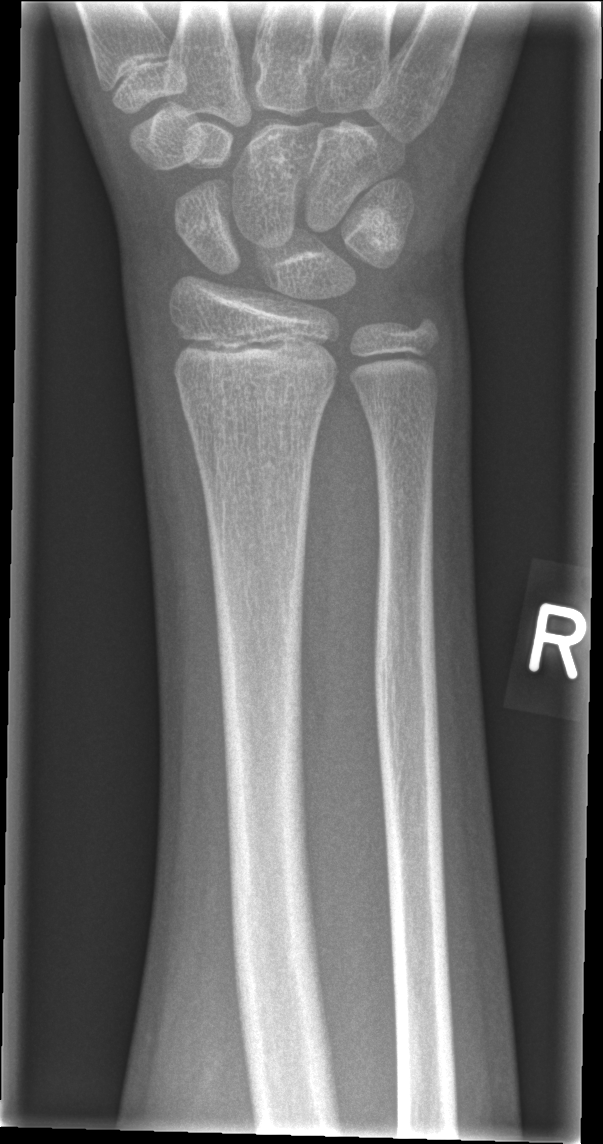

Right wrist plain film; PA view; age 9.4 y, girl:
- Pixel coordinates, top-left origin, xyxy.
- One bone fracture at (left=176, top=377, right=335, bottom=427).
- AO/OTA classification: 23r-M/2.1.